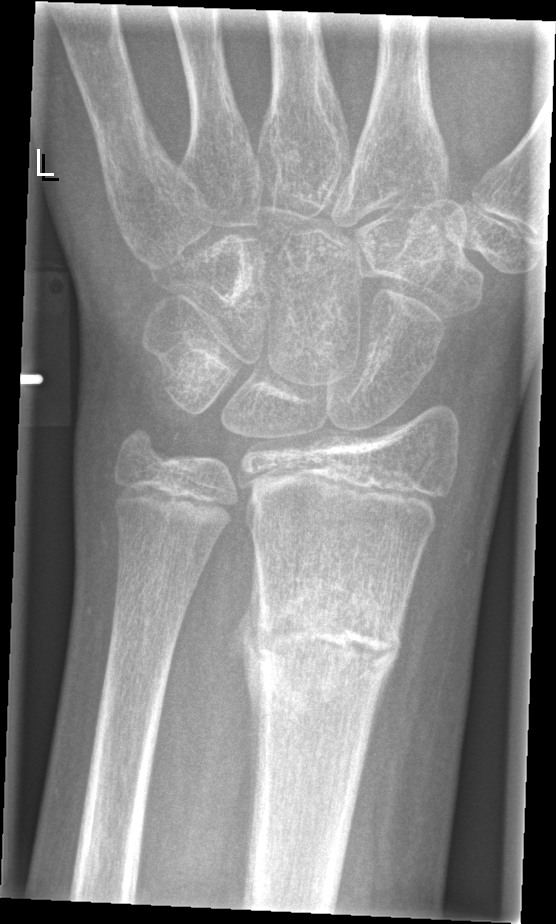
Posteroanterior view · left wrist plain film · 14.1y M · image width 80.1 mm · 556 by 924 pixels
FINDINGS: Fracture classified AO/OTA 23r-M/3.1. Periosteal thickening — [x1=227, y1=550, x2=266, y2=819]; [x1=358, y1=658, x2=396, y2=797]. Bone fracture identified at [x1=251, y1=594, x2=404, y2=678].